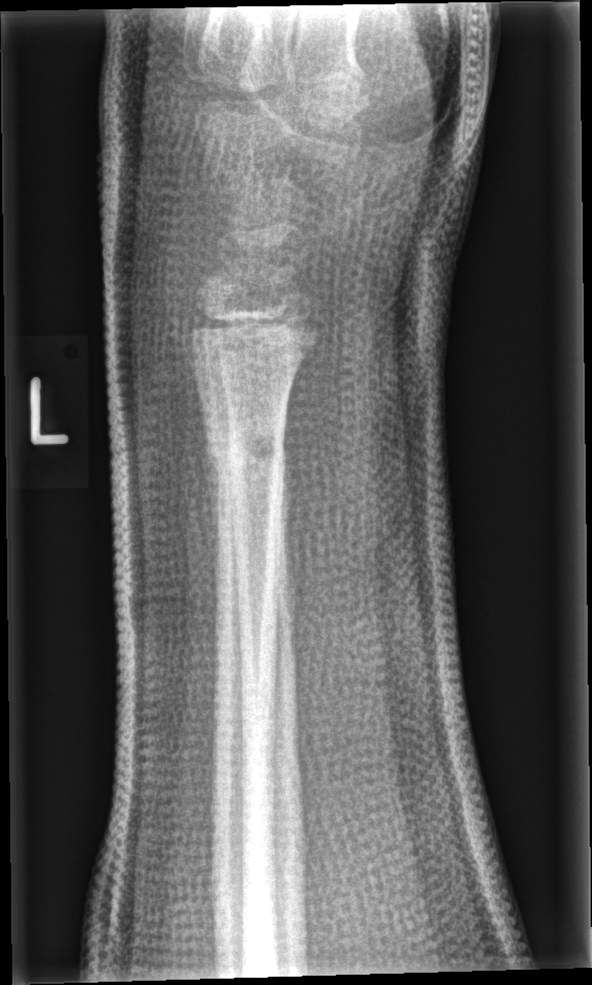

Lateral · L wrist X-ray · follow-up · imaged through cast
Q: AO code?
A: AO code 23r-M/3.1
Q: Fracture present?
A: Bone fracture — <199,419>-<295,492>